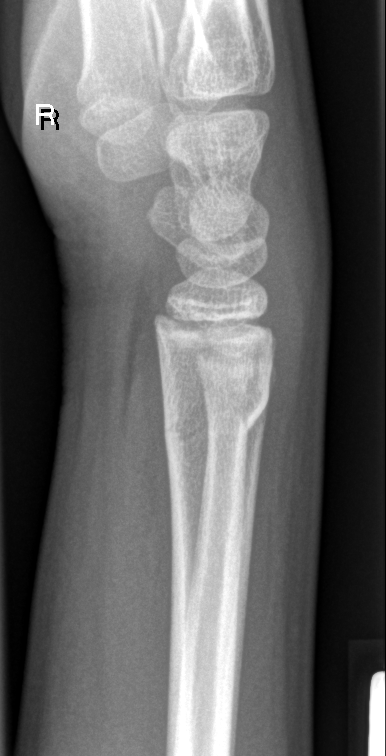
Lateral, right wrist plain film
• AO/OTA classification: 23r-M/2.1.
• Fracture — 158 386 271 446.